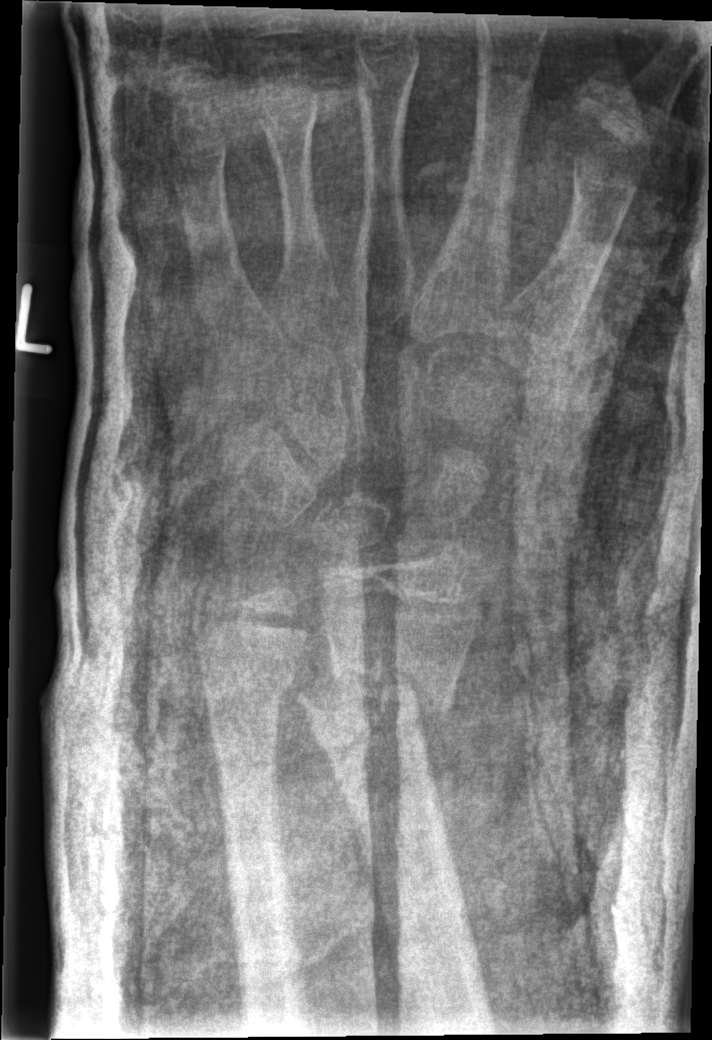

PA/AP projection, L plain radiograph of the wrist, age 9.8 y, male, follow-up study, cast present, 712x1040.
(pixel coordinates, top-left origin, xyxy)
Fracture: bbox(294, 644, 460, 724) bbox(200, 654, 295, 706)